L wrist X-ray; lateral projection; age 10.1 y, boy
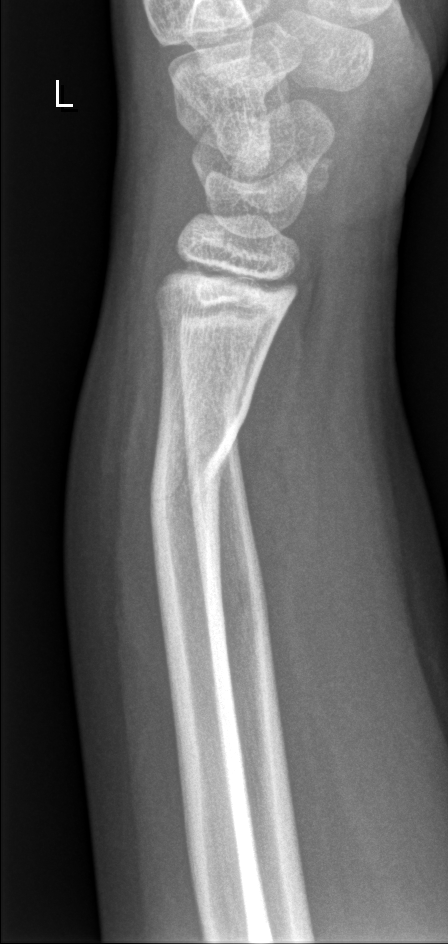 (pixel coordinates, top-left origin, xyxy)
fracture: 1 @ <147,434>-<235,523>
AO/OTA: 23-M/2.1